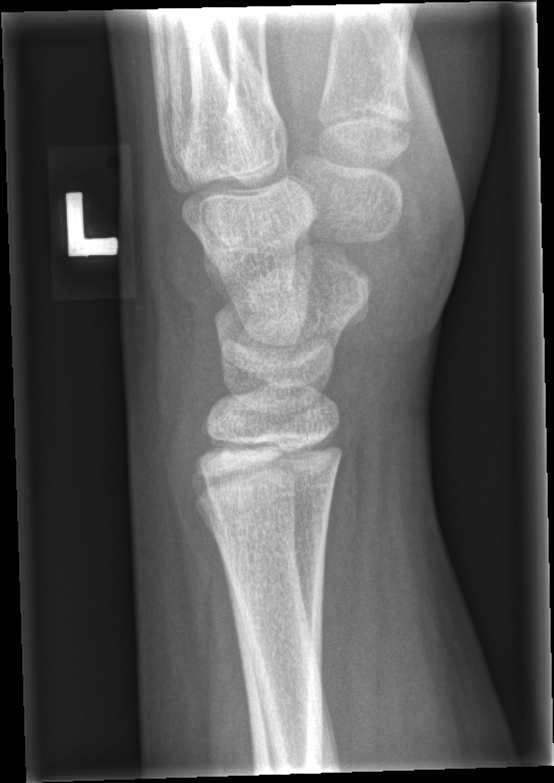
Lateral view | Lt wrist X-ray | 10.7y M.
Fx = none labeled